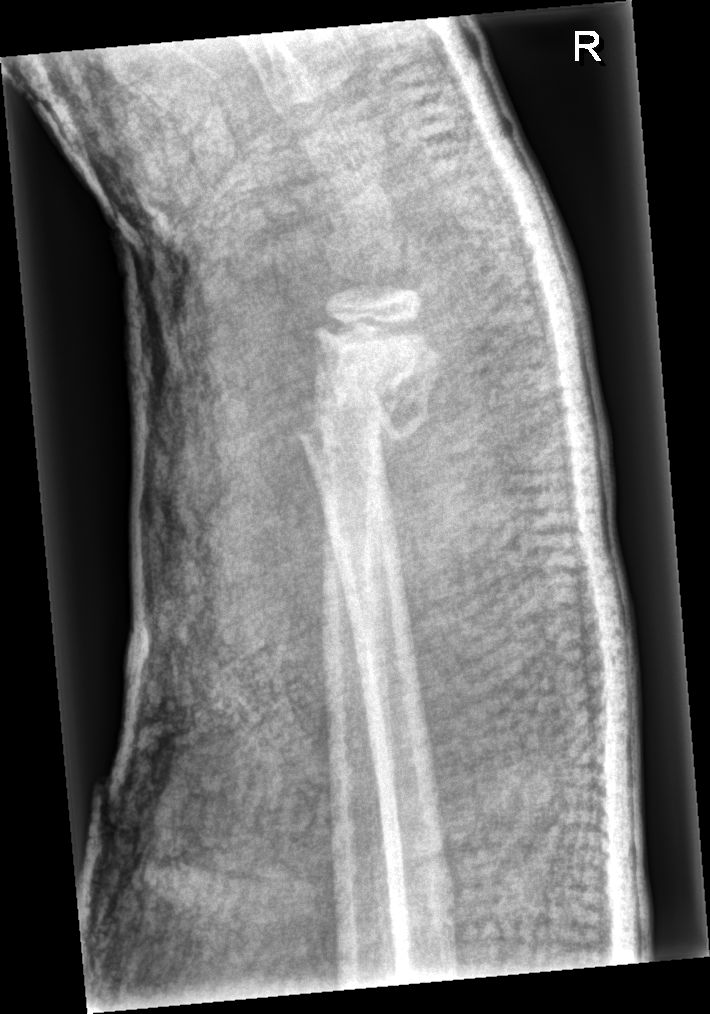
Lat view; right wrist plain film; cast in situ; acquired on Siemens.
(coordinates are [x1, y1, x2, y2] in image pixels)
AO classification = 23-M/3.1
Fx = 1 @ [288, 351, 437, 463]